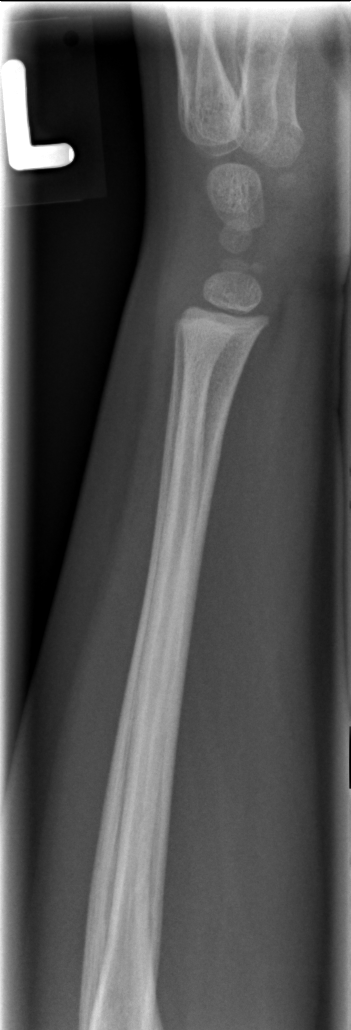
Left wrist XR | lat | 3.9y F
No fracture annotation.